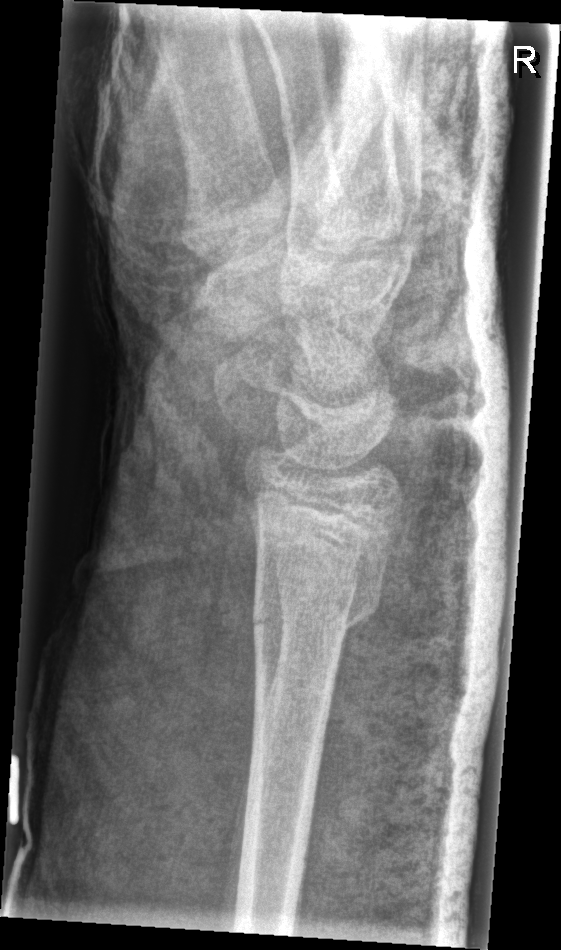 Lateral projection · R wrist plain film · 14.3-year-old male · follow-up study.
AO code 23r-M/3.1; 23u-E/7.
Fracture: (249, 582, 385, 645).